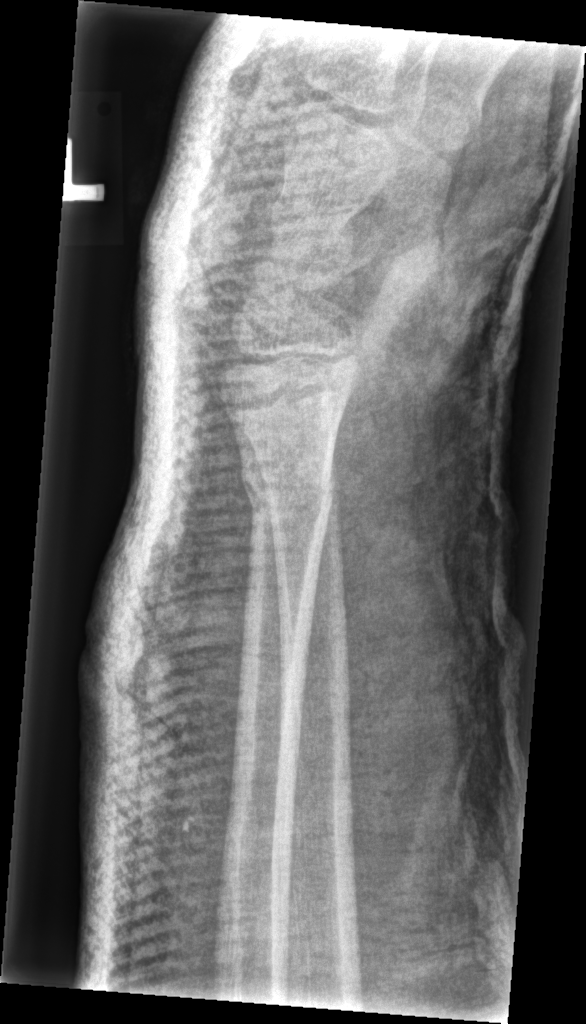 Lateral, L wrist X-ray, follow-up, in cast:
Boxes as x1,y1,x2,y2 (top-left / bottom-right, pixel units). Fx — (239, 449, 337, 521).